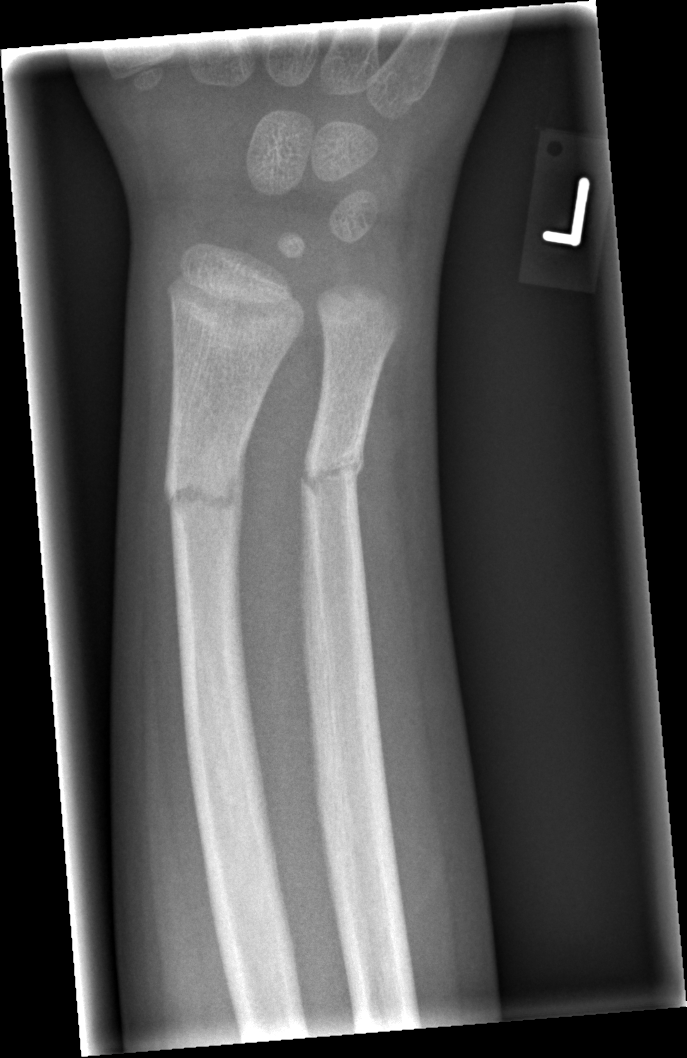
Left wrist radiograph; frontal projection; presentation radiograph; 98.9 mm image width.
FINDINGS: (pixel coordinates, top-left origin, xyxy) Two fractures at 158 459 247 526
  294 445 369 500. AO code 22-D/2.1.